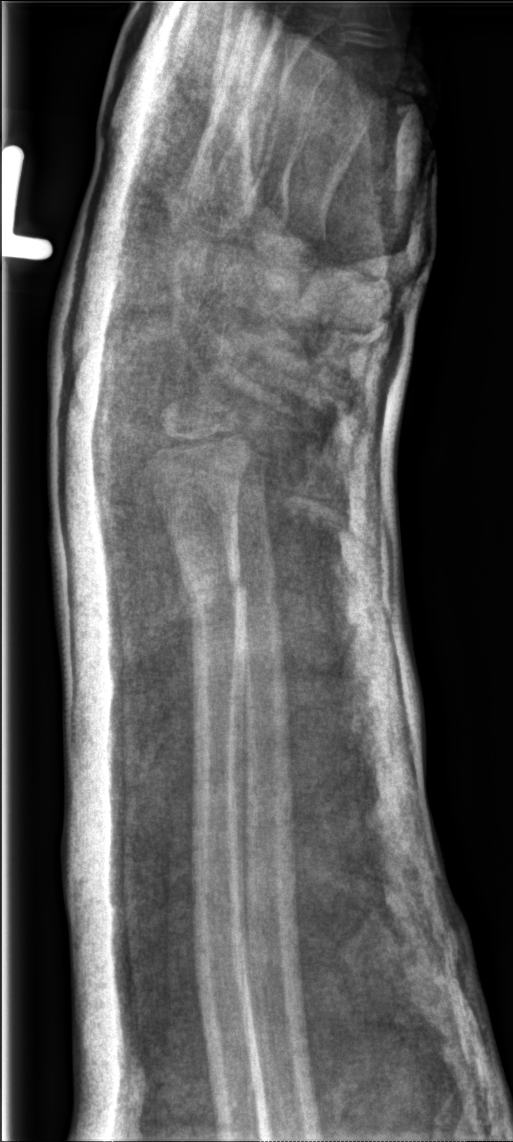

L wrist XR · lat · 5.5-year-old girl · cast in situ.
# pixel coordinates, top-left origin, xyxy
fracture: 1 @ [x1=174, y1=561, x2=253, y2=629]
ao: 23r-M/3.1; 23u-M/2.1